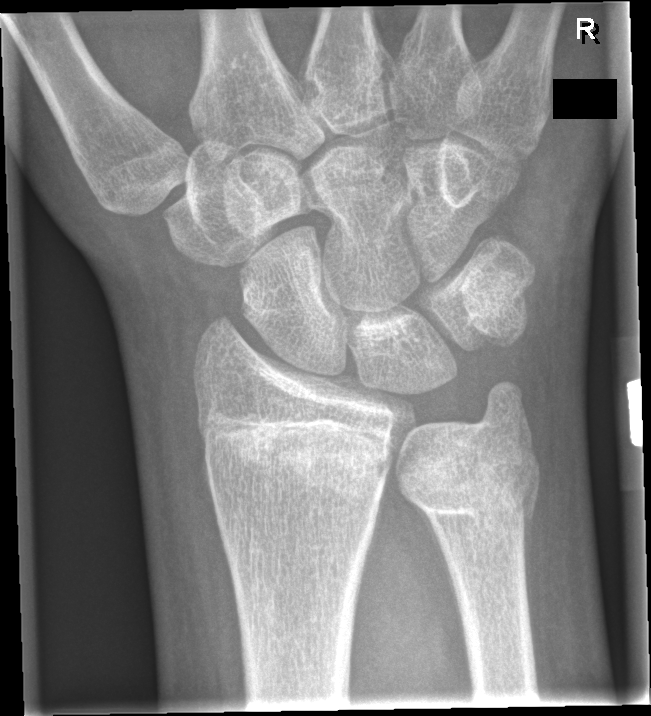 AP; Rt plain radiograph of the wrist:
bone fracture: 2 @ 202 408 401 509; 395 437 544 527